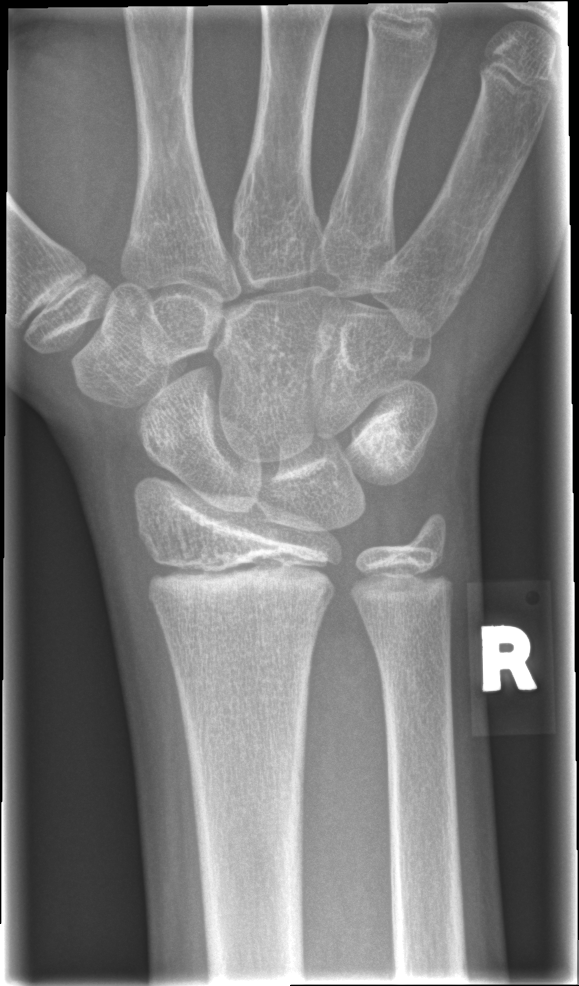 R pediatric wrist radiograph, AP, 14.1-year-old boy, presentation radiograph —
No fracture bounding box.